Lat view; R wrist XR; age 15.2 y, girl; acquired on Siemens; 406 x 790 px — 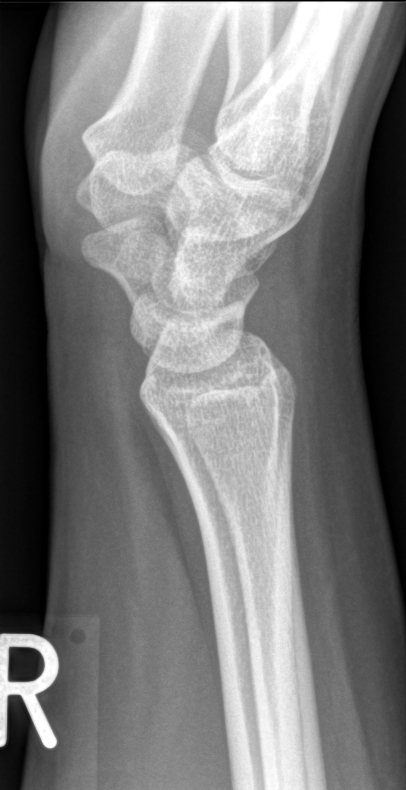
No Fx annotated.